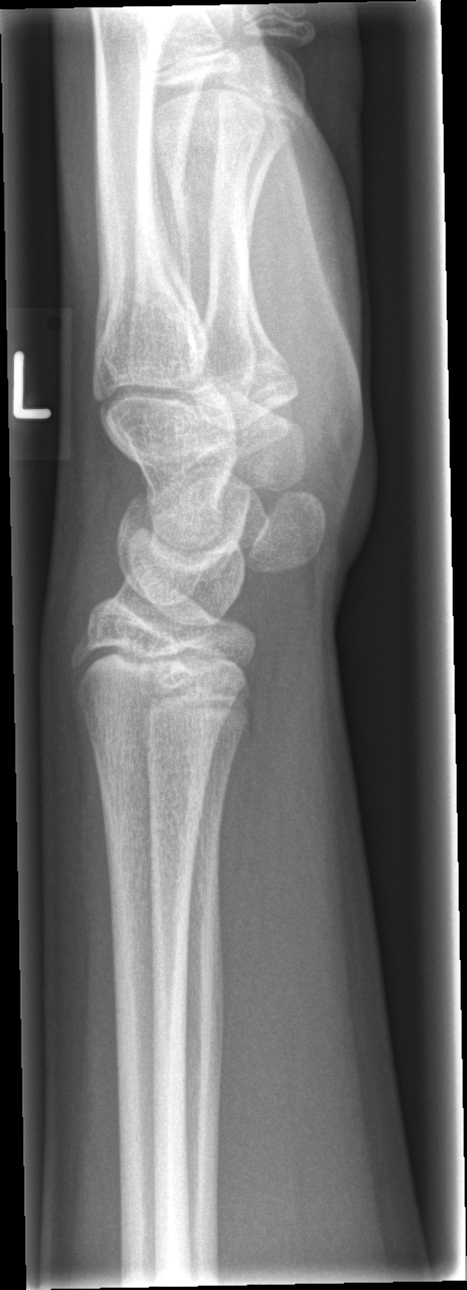 Lat view · left wrist plain film · age 13.3 y, girl · index exam
Q: Fracture present?
A: Fracture: none labeled